Lat; left plain radiograph of the wrist.
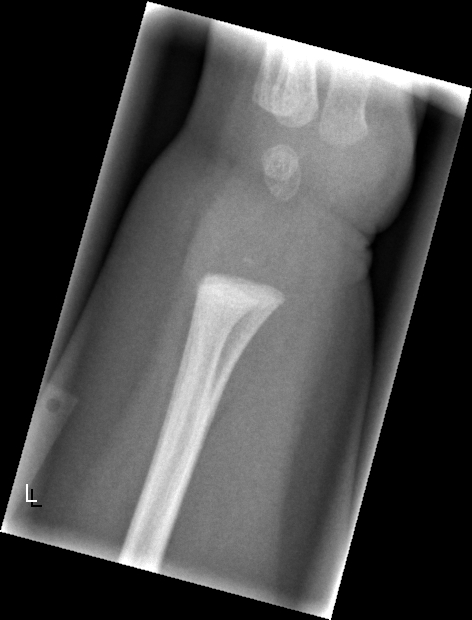

FINDINGS: Fx: none.